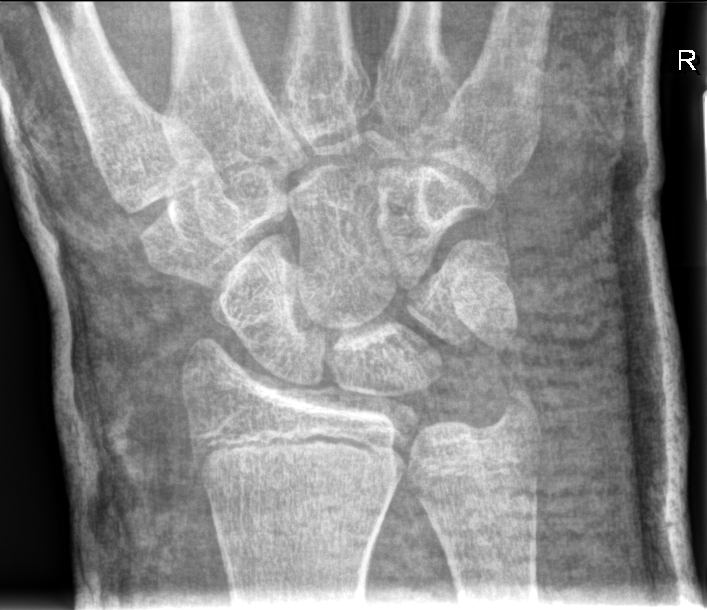

Posteroanterior view | Rt plain radiograph of the wrist | cast present | detector: Siemens.
• Pixel coordinates, top-left origin, xyxy.
• Bone fracture: 492 381 546 455.
• Fracture classified AO/OTA 23r-E/2.1; 23u-E/7.